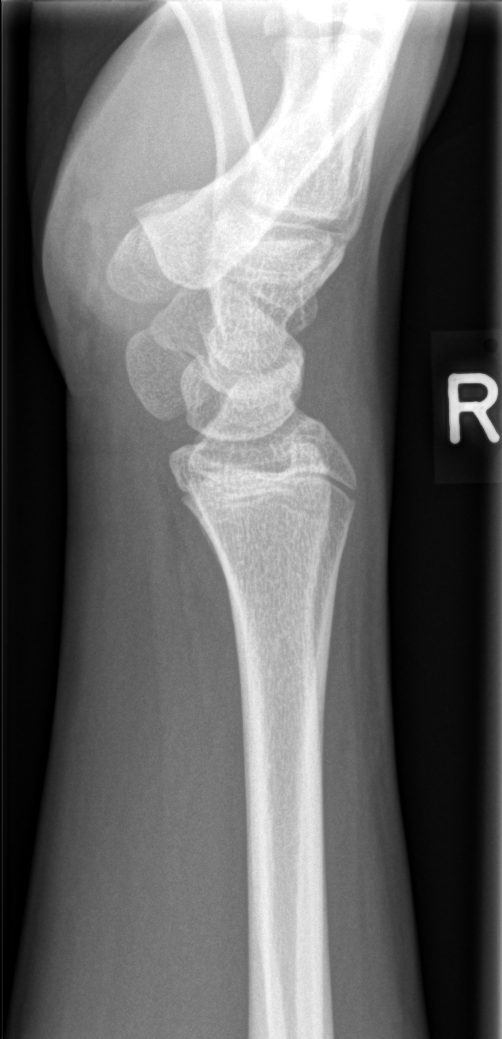 Lateral projection; right wrist plain film; pediatric patient (male, age 15.4); 502x1039
No fracture annotation.